Rt wrist X-ray, frontal projection, 15.8y F —
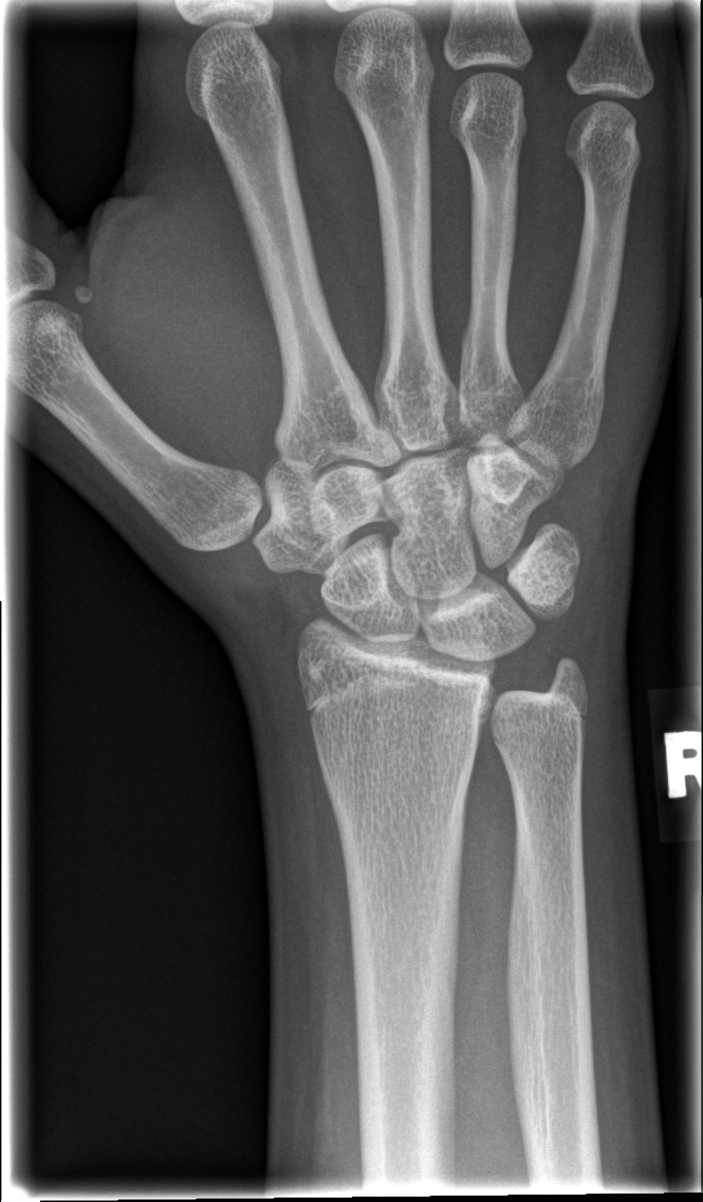
Findings: No fracture annotation.